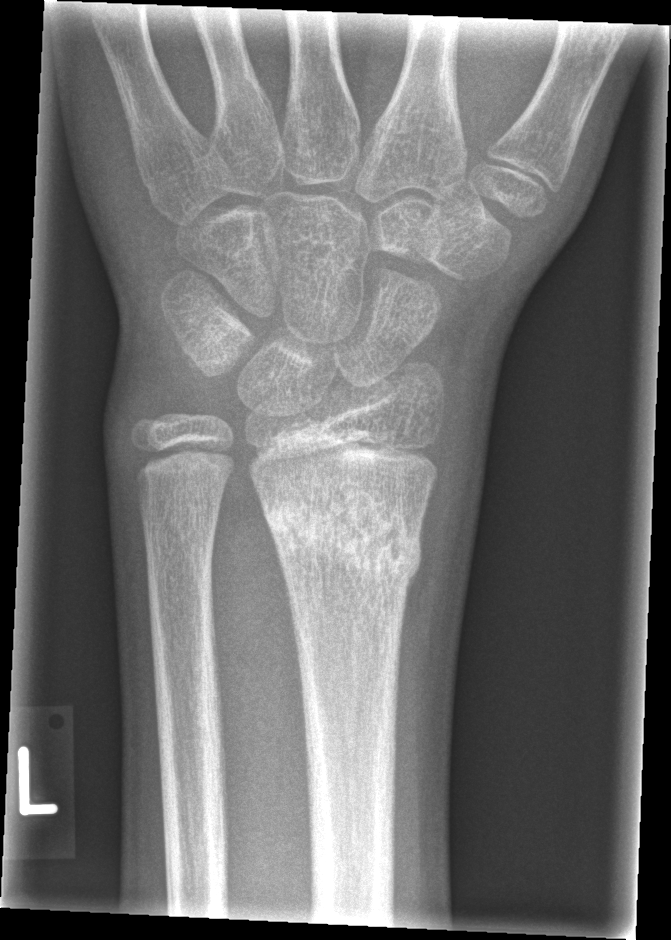

L pediatric wrist radiograph, AP view, male, 12.3 yo, 671 x 940 px:
* Reduced bone mineral density.
* Fracture: bbox(257, 477, 426, 587).